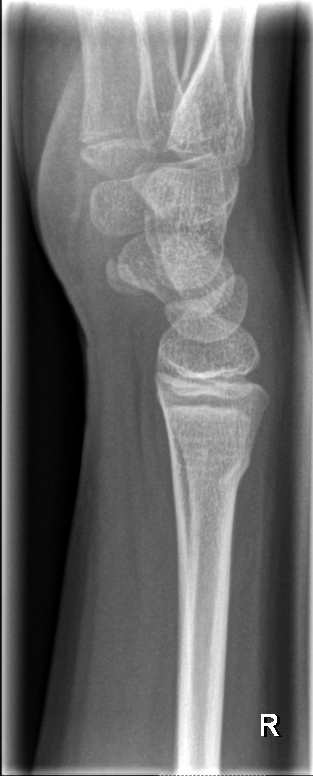

Right wrist XR, lat view, Siemens:
Findings: (coordinates are [x1, y1, x2, y2] in image pixels) AO code 23r-M/2.1. Fx identified at 169,441,253,487.